Lateral projection, Lt wrist XR, image 59.5 mm wide.

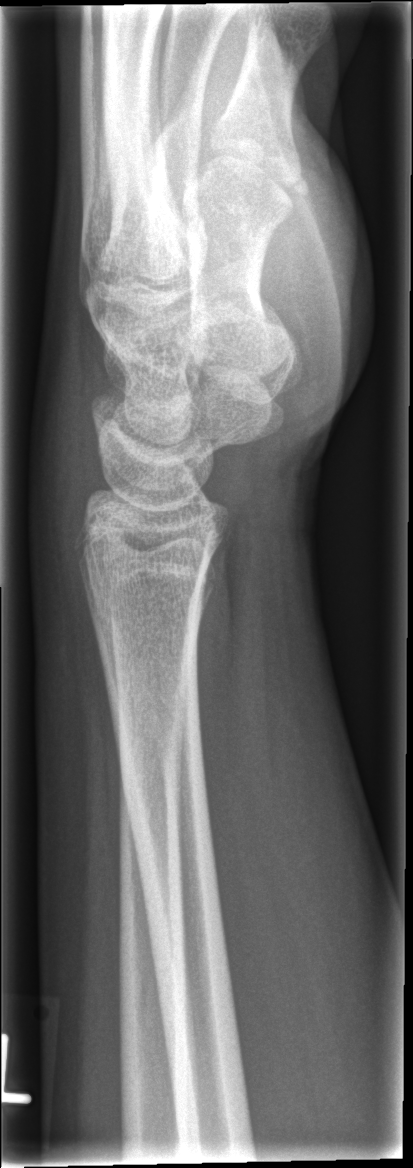

fracture: none labeled